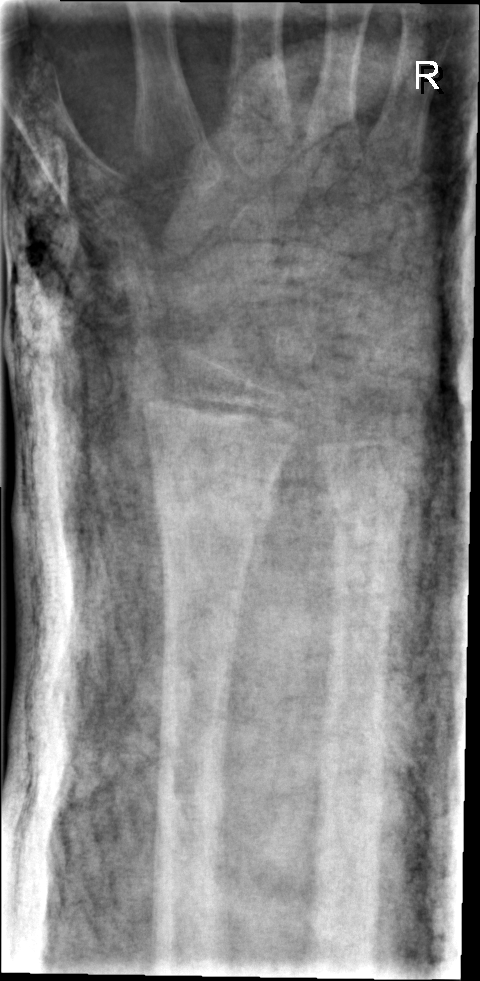 AP projection, right wrist X-ray, age 6.3 y, male, in cast.
• Bounding boxes in image-pixel xyxy.
• Bone fracture identified at (148, 458, 279, 549); (320, 476, 409, 559).